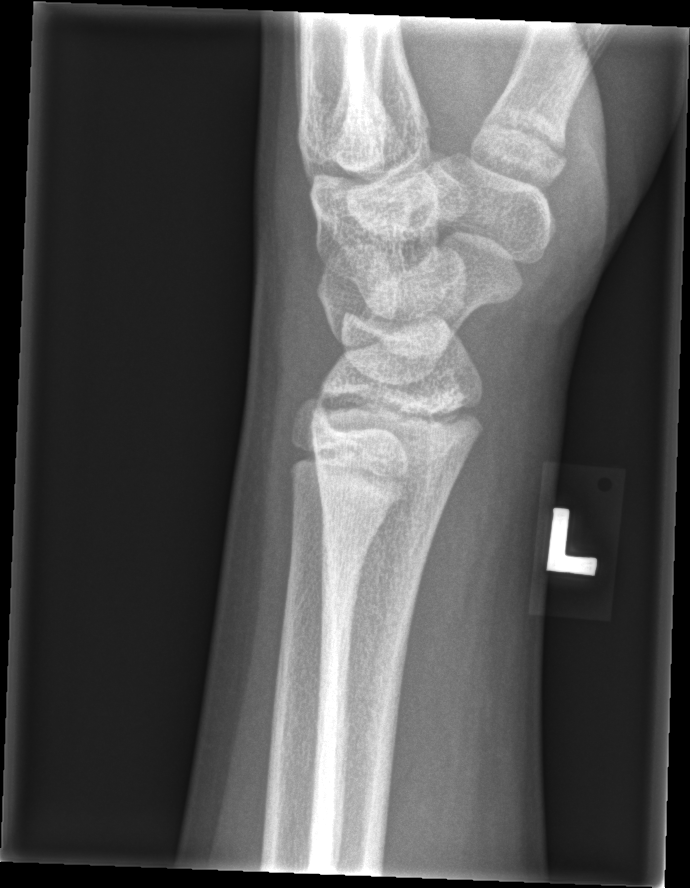 Left wrist pediatric wrist radiograph; lateral projection; Siemens; image 99.4 mm wide; 690 by 888 pixels
- No fracture labeled.